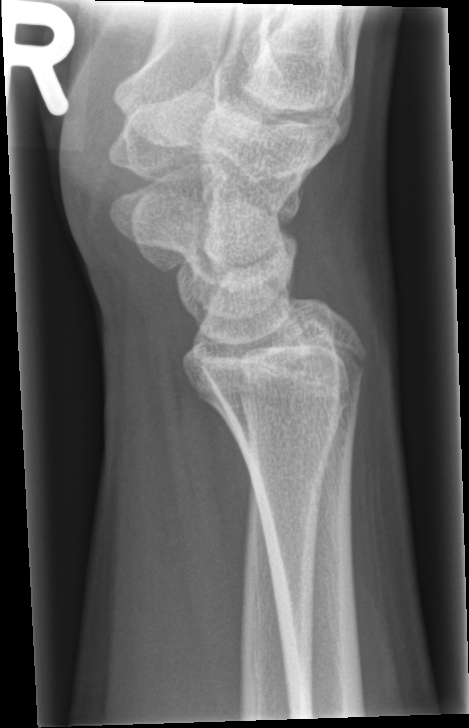
Rt pediatric wrist radiograph | lat | 469 by 728 pixels —
Fracture: none labeled.